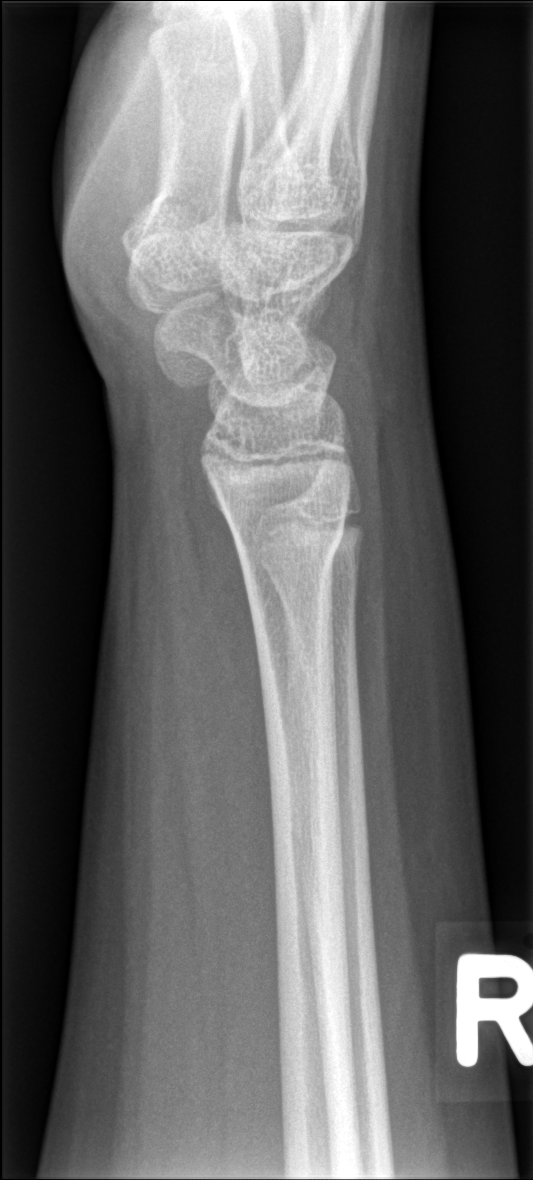

Lateral projection · R plain radiograph of the wrist · age 13.7 y, boy · presentation radiograph · 76.8 mm image width · 533x1180.
Q: Locate any fractures.
A: Bone fracture — (229, 502, 351, 593)